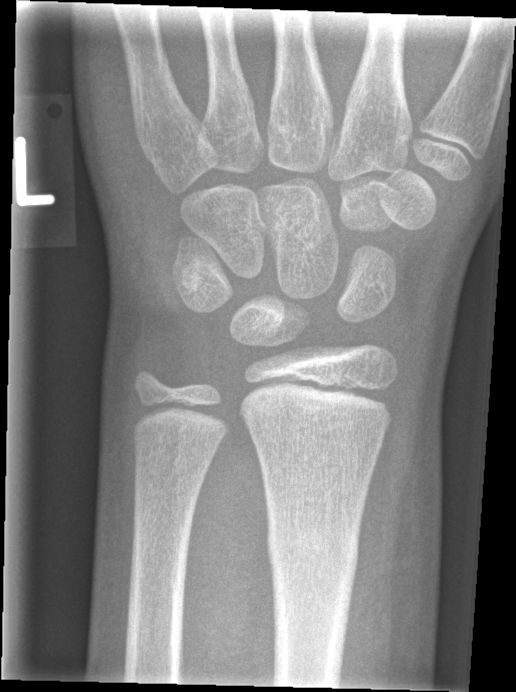
L plain radiograph of the wrist; AP projection; presentation radiograph —
Findings: Bone fracture — bbox(266, 514, 362, 594). AO/OTA classification: 23r-M/2.1.